Lat view · right wrist X-ray · image 55.3 mm wide. 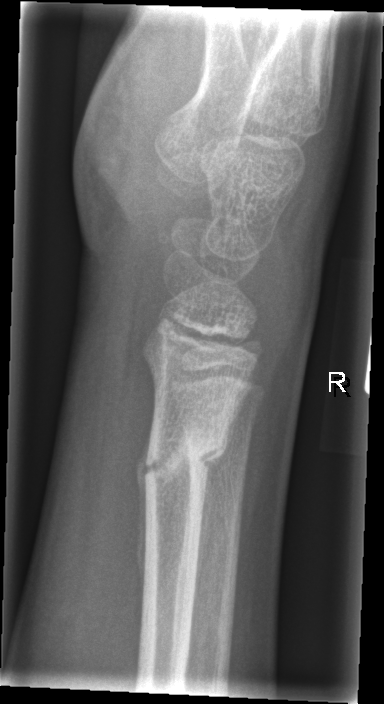
FINDINGS — (coordinates are [x1, y1, x2, y2] in image pixels) Osteopenic. AO code 23r-M/3.1. Bone fracture: (141, 420, 236, 488). Periosteal thickening identified at (133, 417, 153, 611).